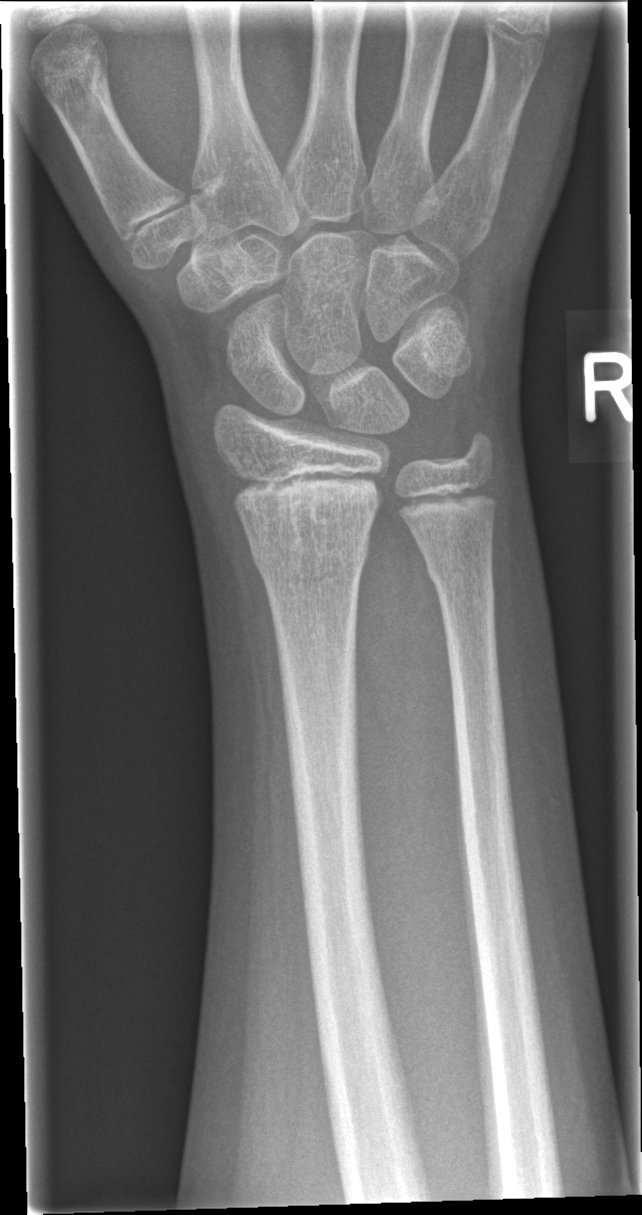

Posteroanterior projection, right wrist radiograph, boy, 11.8 yo —
FINDINGS — Two Fx at bbox(247, 528, 372, 590); bbox(422, 538, 496, 599).